Left plain radiograph of the wrist | AP projection | 10.7y M | follow-up | cast present:
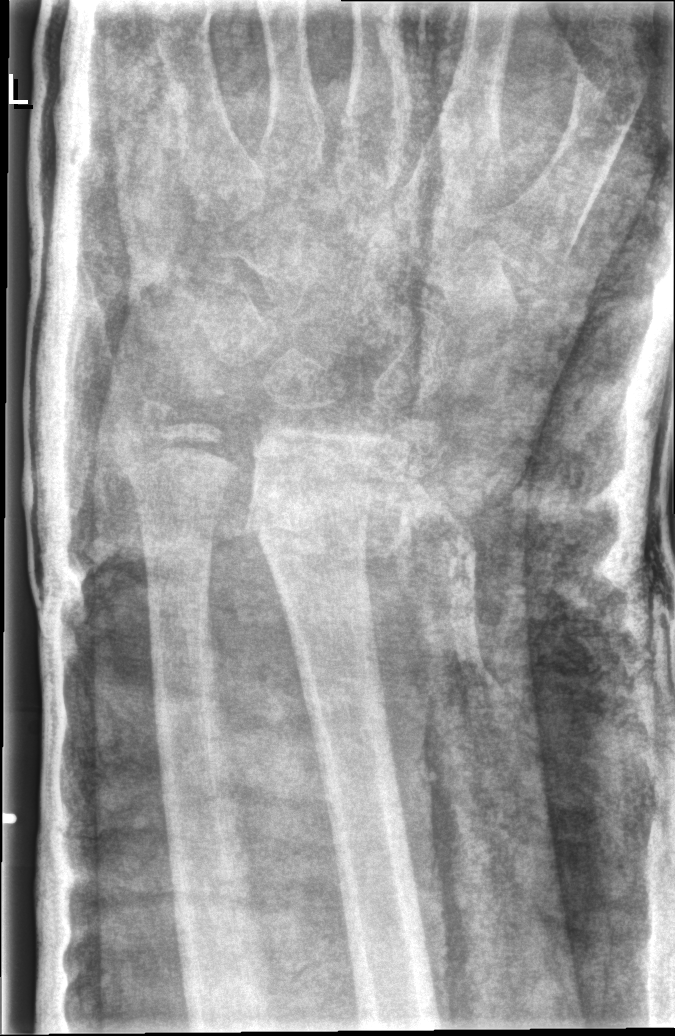

Bone fracture: (250, 459, 445, 556) (106, 392, 192, 450)
AO code: 23r-E/2.1; 23u-E/7